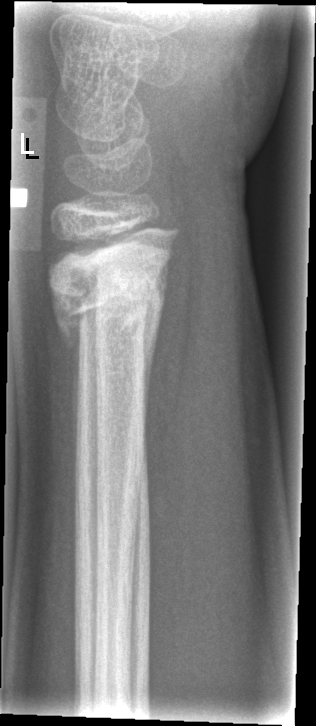 L pediatric wrist radiograph; lateral projection; 7.6-year-old girl.
bone fracture: [46, 261, 166, 351]
AO/OTA: 23r-M/3.1; 23u-M/2.1
osteopenia: present
periosteal thickening: 2 @ [50, 285, 86, 480]; [142, 258, 171, 455]